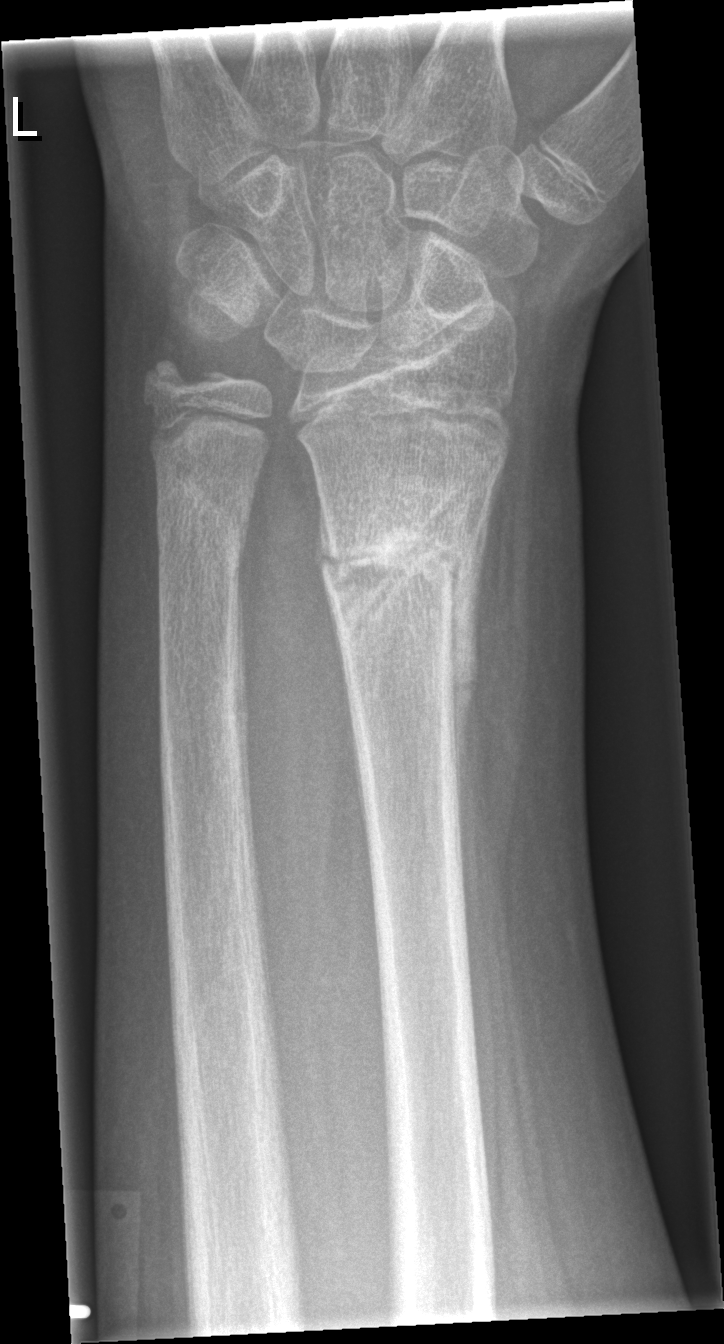 Posteroanterior, L wrist radiograph, 12.8-year-old male, follow-up:
• AO code 23-M/3.1; 23u-E/7.
• Fracture identified at (left=310, top=475, right=479, bottom=709); (left=147, top=461, right=249, bottom=567); (left=139, top=344, right=238, bottom=412).
• Periosteal new bone: (left=451, top=460, right=505, bottom=816), (left=231, top=550, right=260, bottom=894), (left=316, top=493, right=337, bottom=572).